Right wrist X-ray, posteroanterior view, pediatric patient (boy, age 7.5). 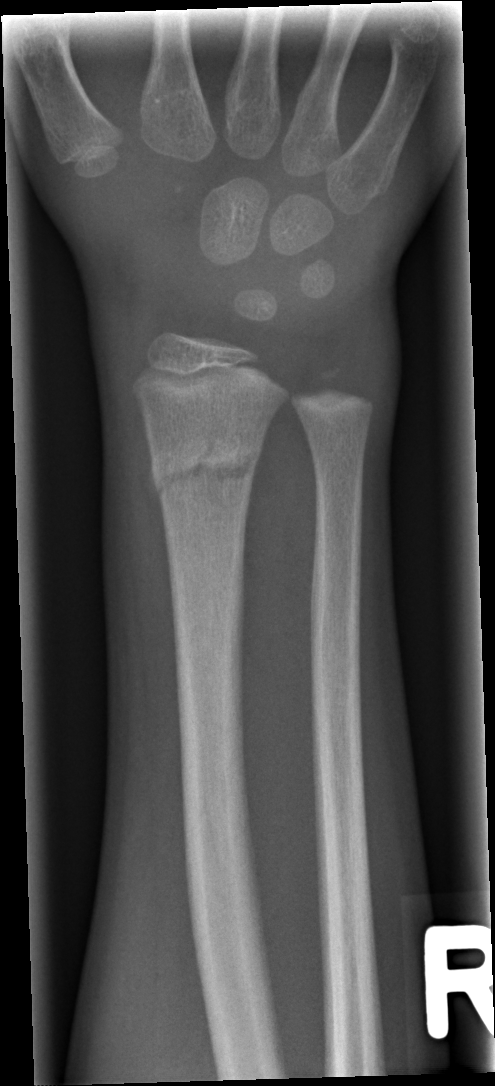

Fx: 1 @ <145,432>-<262,517>
AO classification: 23r-M/3.1